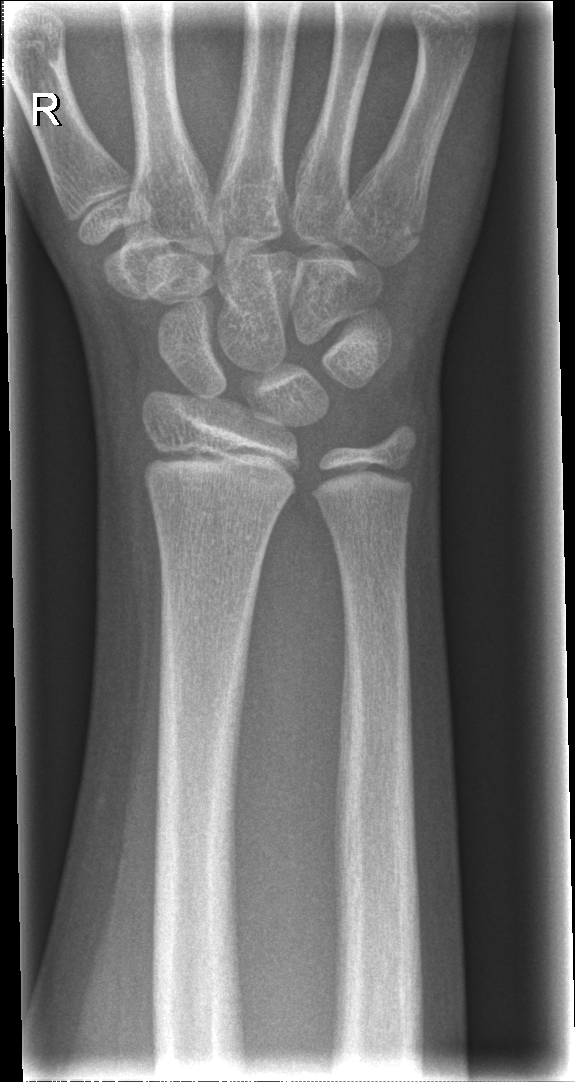 Rt wrist plain film | posteroanterior view | age 9.8 y, female | index exam | 82.8 mm image width:
{"fracture": "none labeled"}